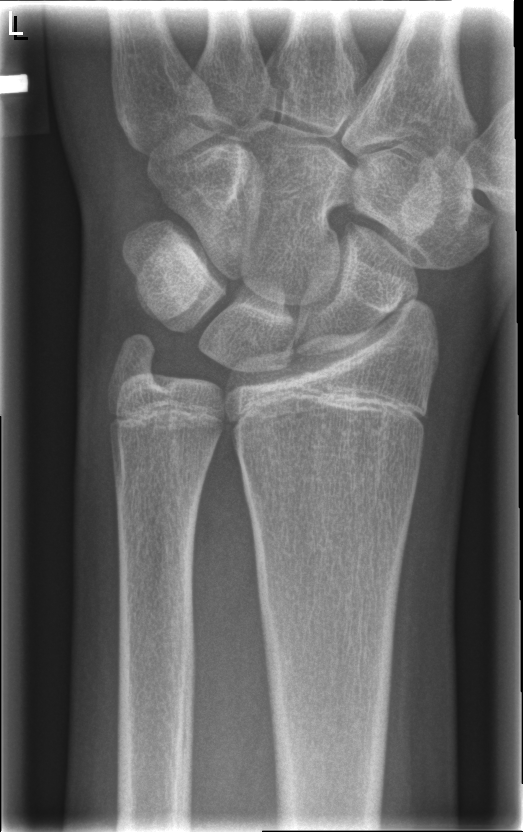 Left wrist plain film; AP projection; presentation radiograph:
No fracture labeled.